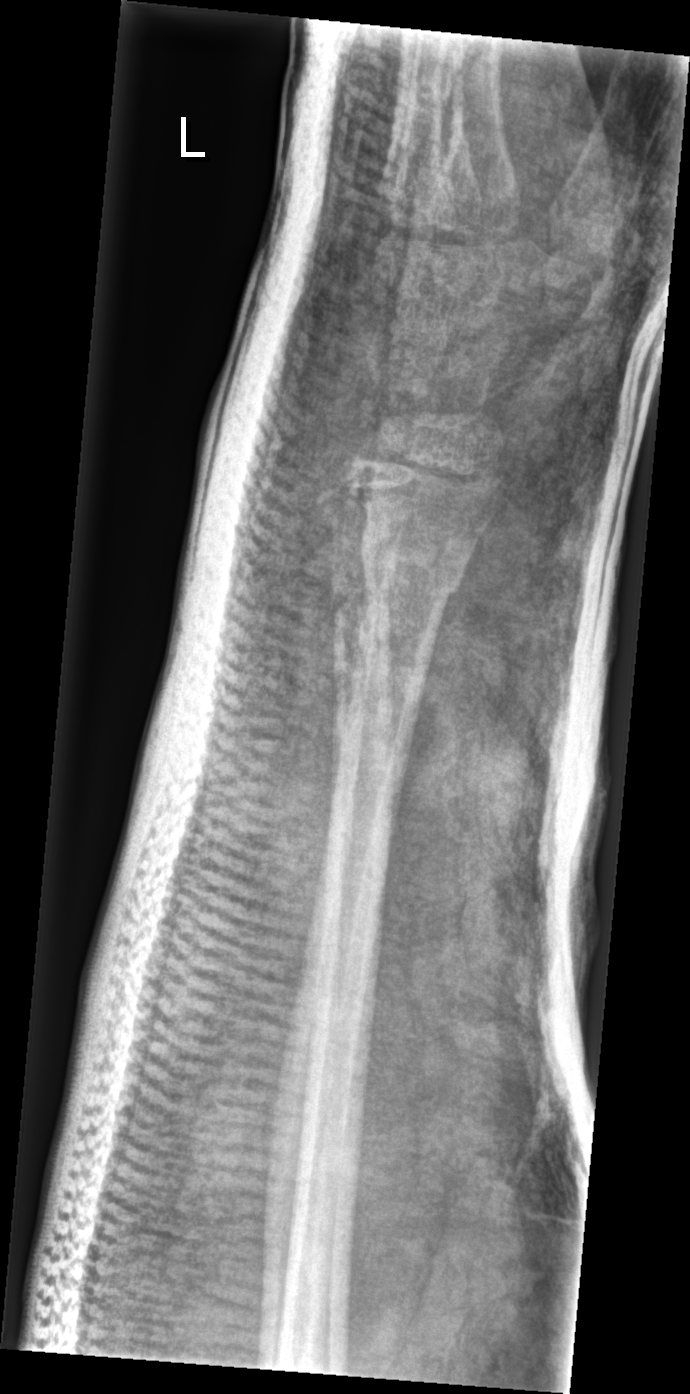 Lateral, Lt pediatric wrist radiograph, 10.3y M, cast present:
Q: Any fracture seen?
A: One fracture at 356,527,472,608